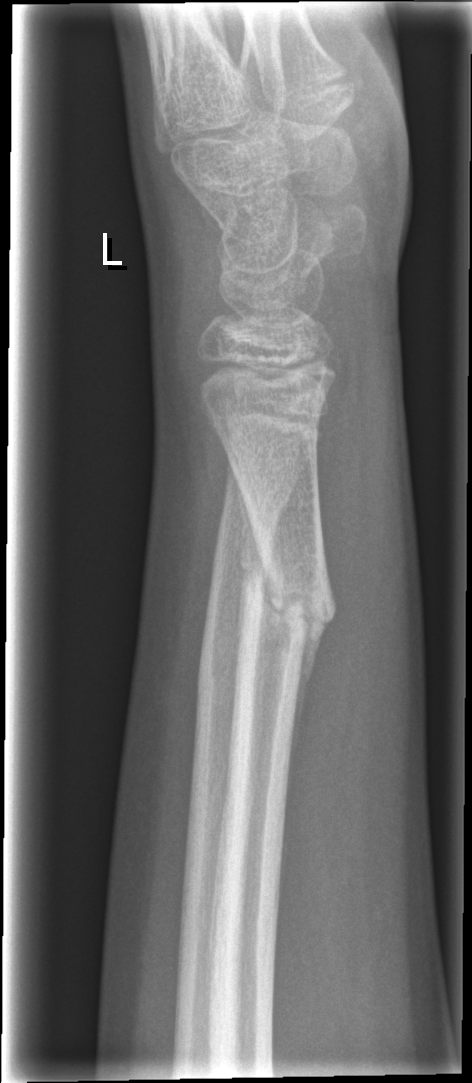 Lateral · left wrist XR · follow-up
AO classification: 22r-D/4.1; 22u-D/2.1; 23u-M/2.1
Periosteal thickening: [231, 466, 269, 674] [285, 617, 332, 784]
Fracture: 1 @ [236, 538, 340, 671]
Osteopenia: present